Lat view, L wrist X-ray, 7.2-year-old female, 101.5 mm image width. 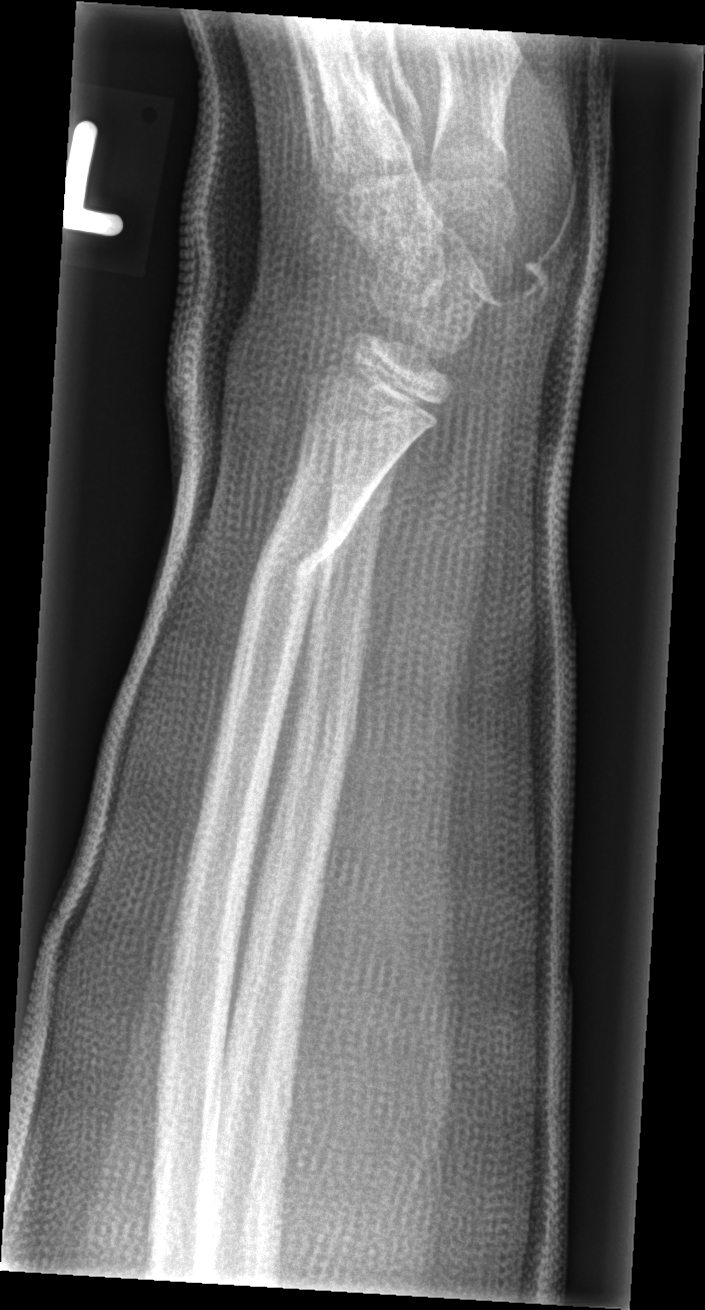 Coordinates are [x1, y1, x2, y2] in image pixels. Fracture classified AO/OTA 23-M/2.1. Two fractures at 244,524,347,603; 321,475,400,529.